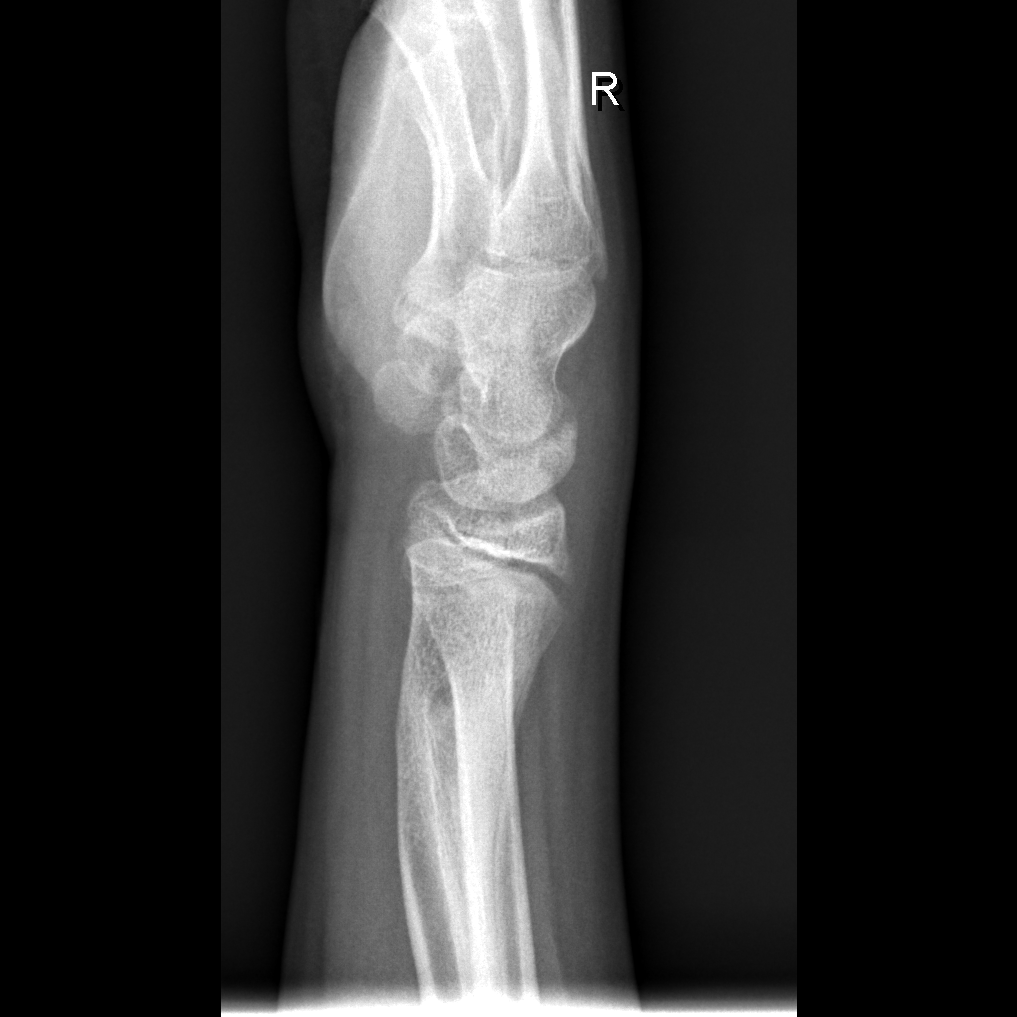
Right wrist XR | lateral | 12.9-year-old boy | follow-up | acquired on Agfa —
# boxes as x1,y1,x2,y2 (top-left / bottom-right, pixel units)
fracture: <388,611>-<556,930>